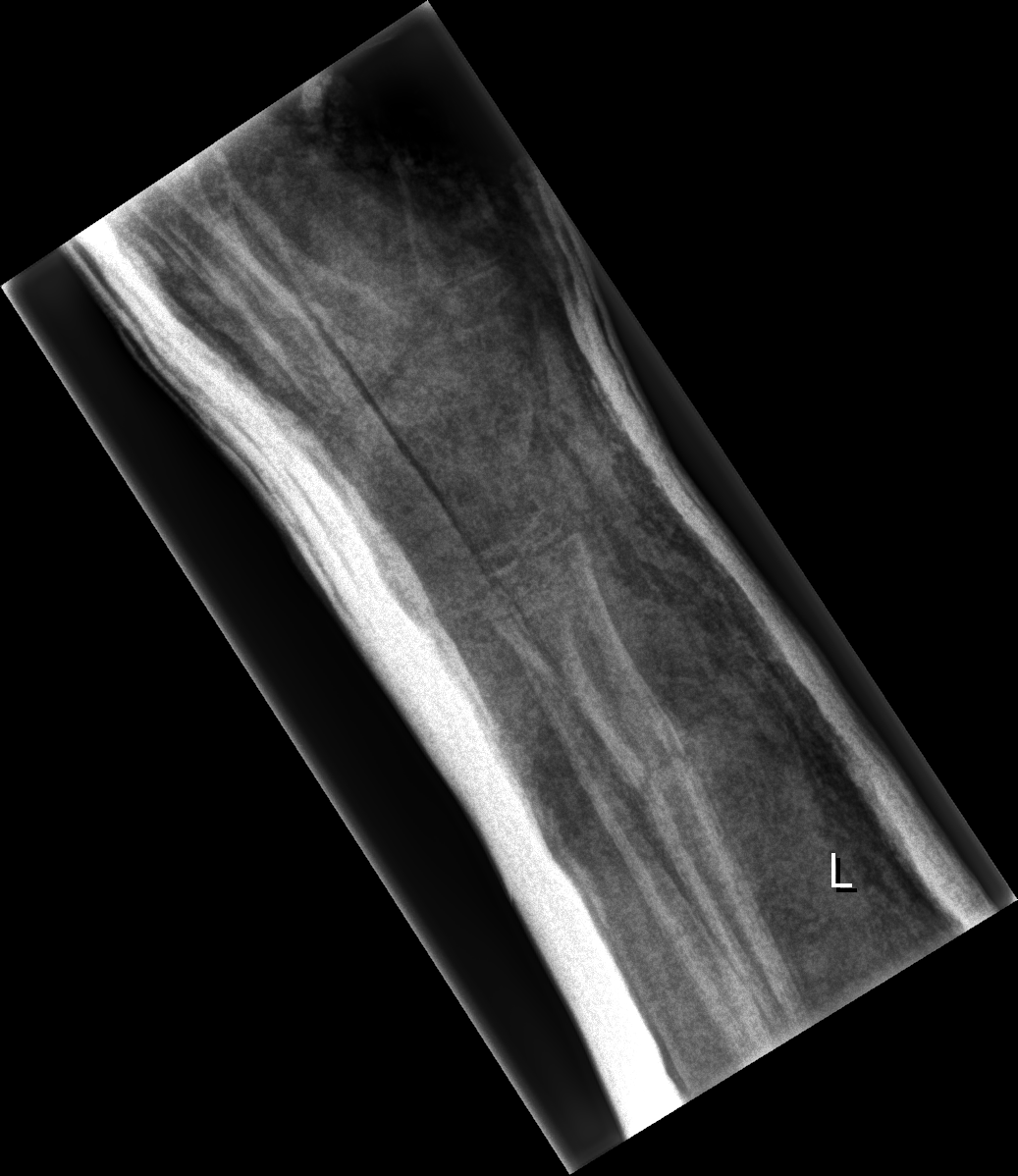 Lateral view, L plain radiograph of the wrist, follow-up study, image width 149.3 mm, image size 1018x1176 —
Q: Locate any periosteal reaction.
A: Periosteal thickening identified at bbox(643, 682, 776, 939)
Q: Is there a fracture?
A: Fx identified at bbox(622, 731, 709, 807)